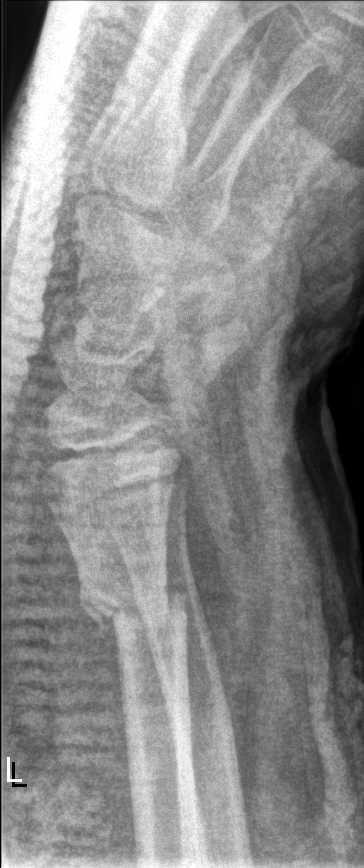
Lt wrist radiograph; lat; male, 10.3 yo; cast in situ —
  fracture: 1 @ 75,574,192,642
  ao: 23r-M/3.1; 23u-M/2.1; 23u-E/7